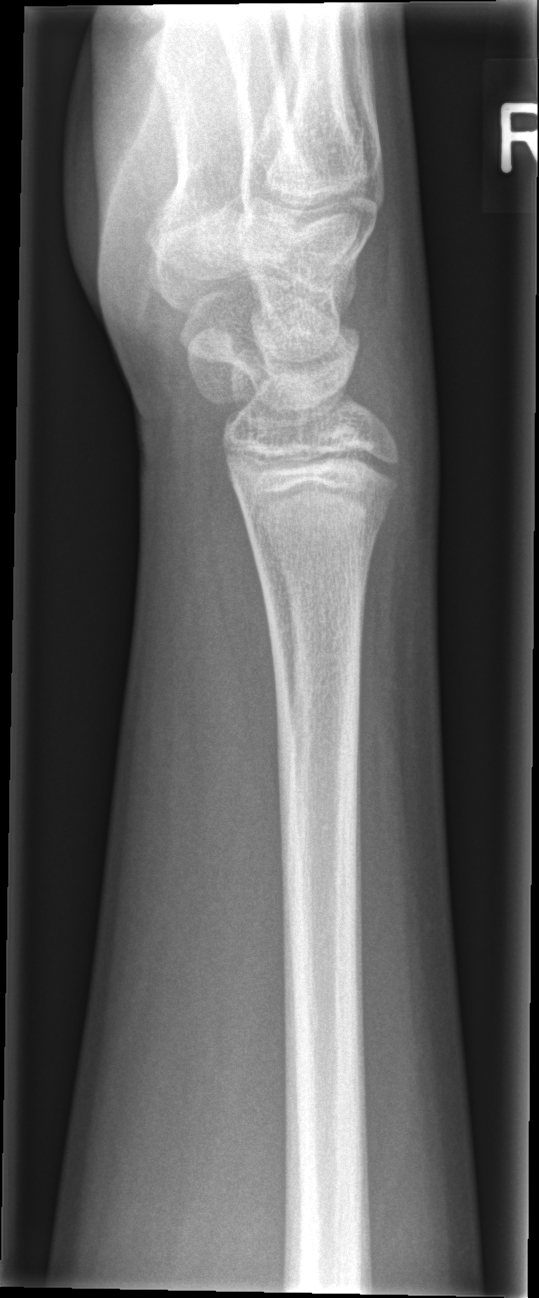 R wrist radiograph, lat view, 539 x 1298 px:
• Boxes as x1,y1,x2,y2 (top-left / bottom-right, pixel units).
• Fracture classified AO/OTA 23r-M/2.1.
• One bone fracture at <234,480>-<397,556>.